Right wrist X-ray · PA projection · subsequent exam · 670 x 1136 px —
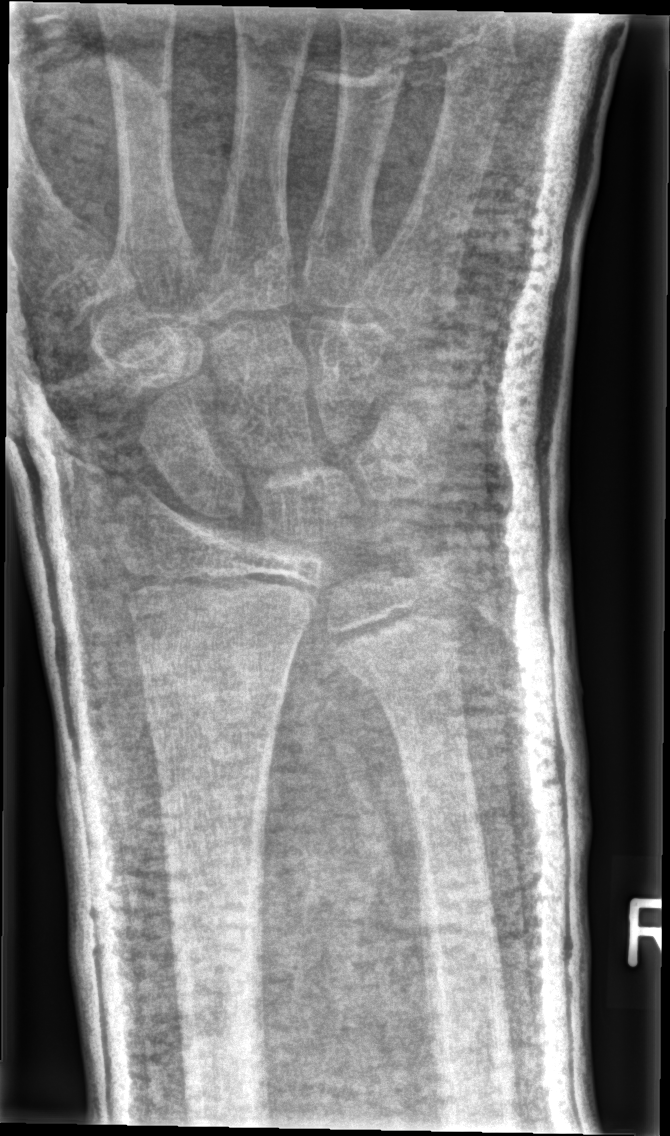 - AO/OTA classification: 23-M/2.1.
- One fracture at <339,646>-<469,716>.